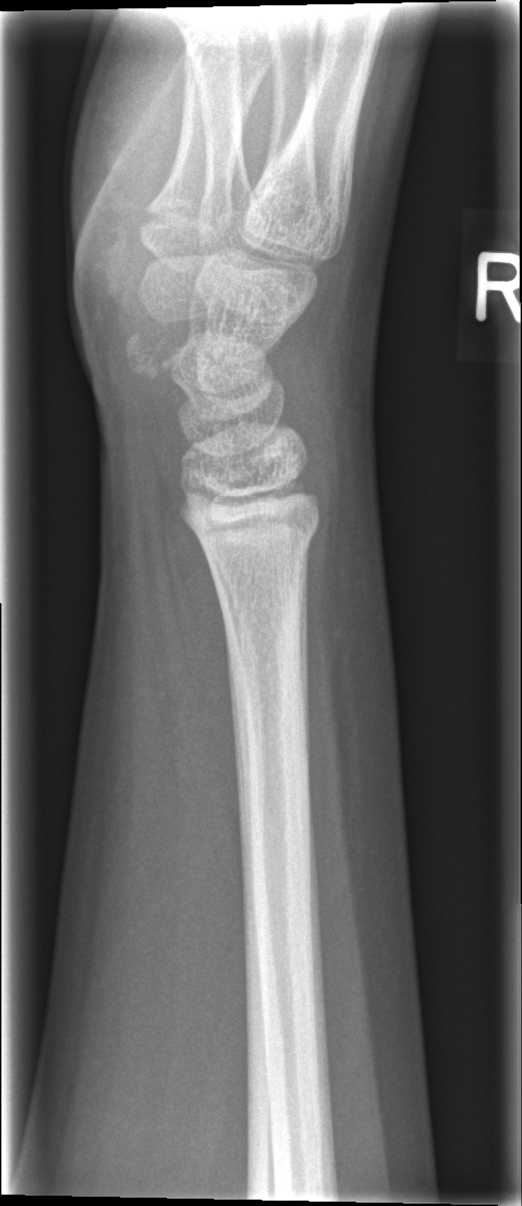

Right wrist plain film · lateral · 10.1-year-old male · index exam · image 75.2 mm wide.
Fracture: bbox(184, 502, 323, 571).